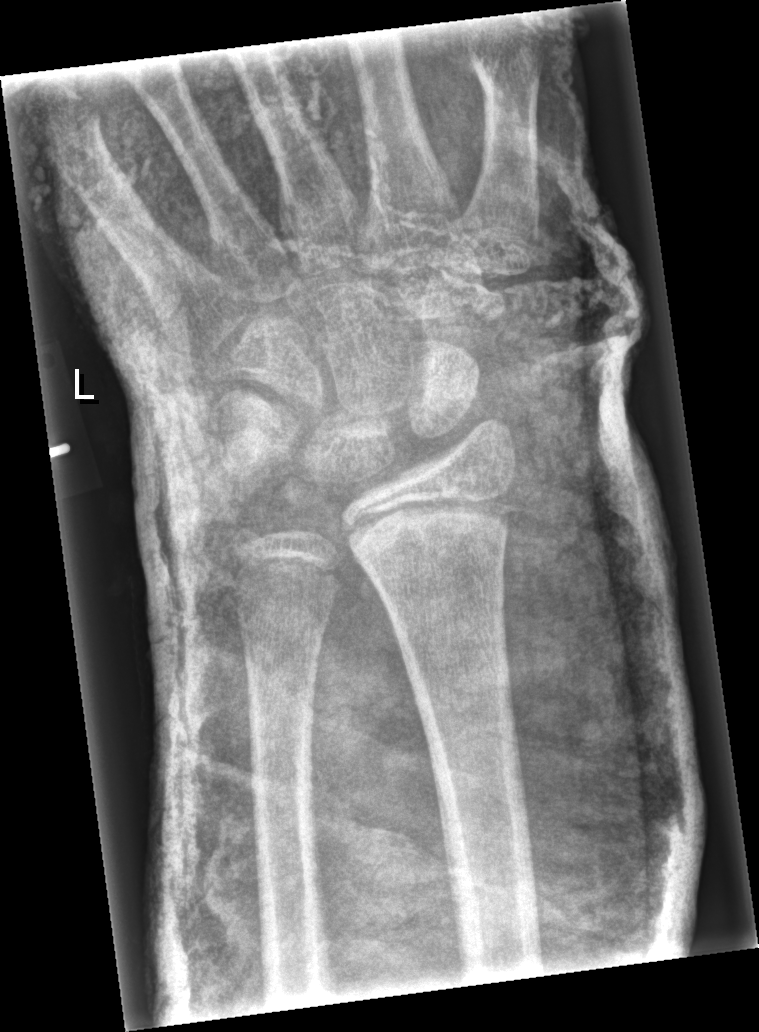

AP projection; left wrist XR; 13.2y M; subsequent exam —
Fx — <345,485>-<520,570>. AO/OTA classification: 23r-E/2.1; 23u-E/7.